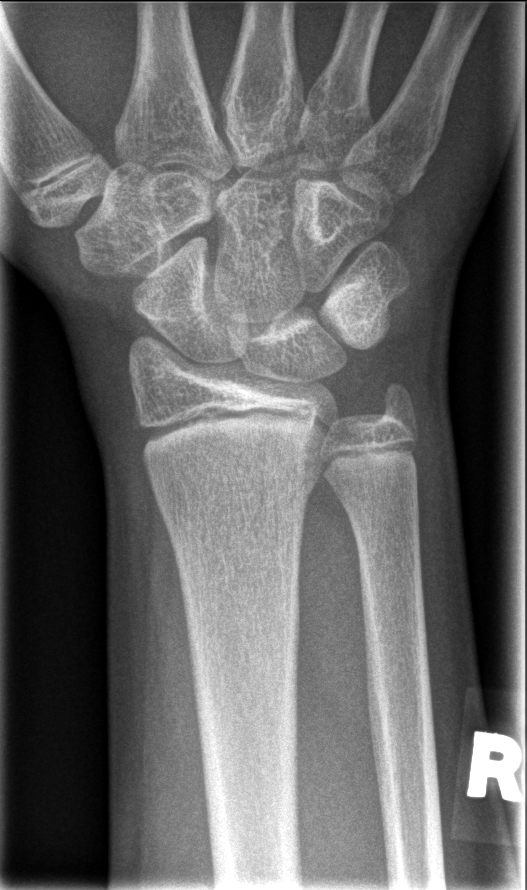 AP projection, right wrist pediatric wrist radiograph, age 11.5 y, female, index exam, acquired on Siemens.
• Fracture present, but no bounding box because it is not clearly seen in this view.
• Fracture classified AO/OTA 23r-M/2.1.